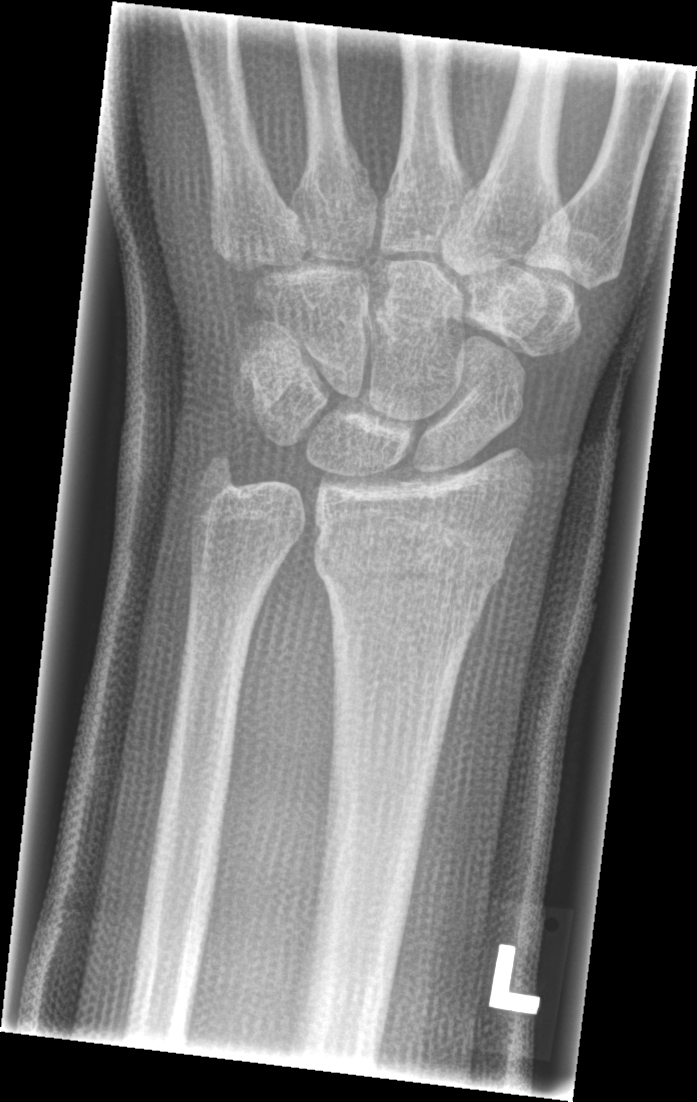

Left wrist XR · PA projection · 697 by 1102 pixels
(coordinates are [x1, y1, x2, y2] in image pixels)
AO classification = 23r-M/3.1
Bone fracture = 1 @ (310, 508, 513, 618)